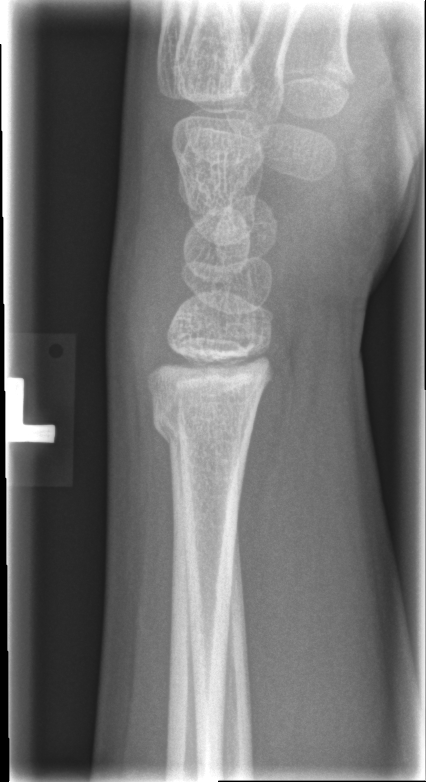
Left wrist plain film · lateral projection · index exam · 426x782 —
Pixel coordinates, top-left origin, xyxy.
Fx identified at 146,395,259,452.
AO/OTA classification: 23r-M/2.1.